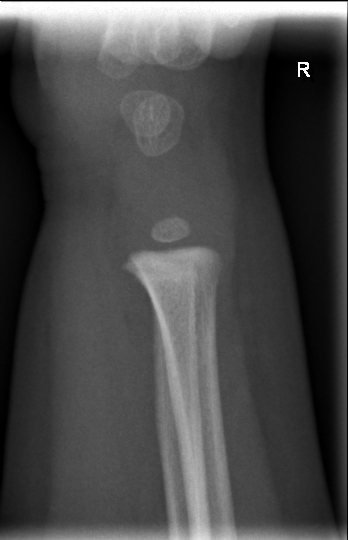
Lat · right wrist radiograph · 2.3-year-old female · 50.1 mm image width · 348x540.
bone fracture: none labeled